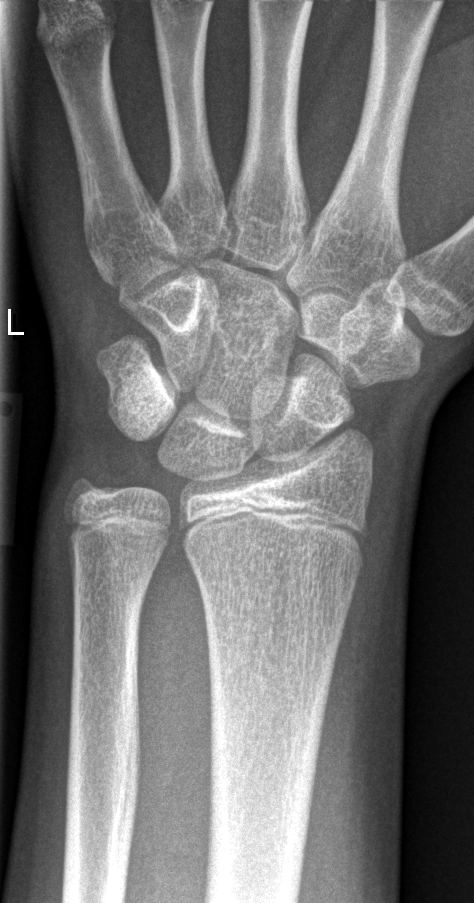
L wrist XR | PA | 12-year-old girl —
FINDINGS: No Fx annotated.